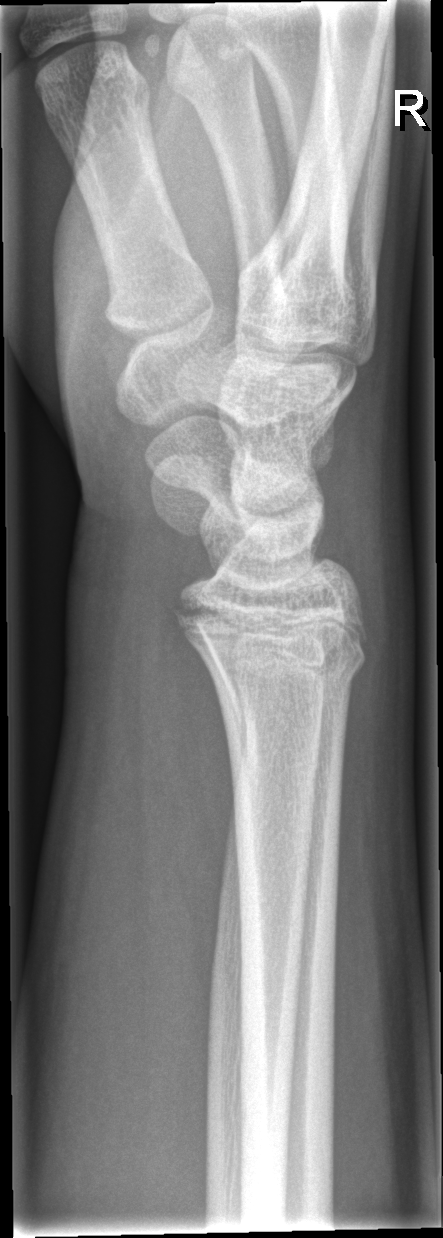

R pediatric wrist radiograph; lateral; pediatric patient (boy, age 16.3); index exam:
Q: AO code?
A: AO/OTA classification: 23r-E/2.1
Q: Fracture present?
A: Fx identified at (172, 594, 370, 690)